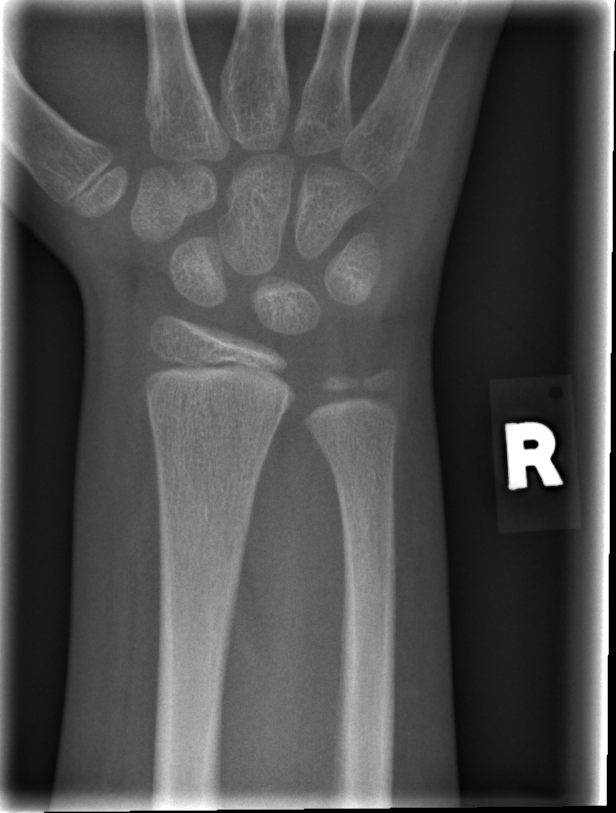 Frontal projection · right plain radiograph of the wrist · 6.7-year-old female.
Fracture present but not clearly seen in this view.